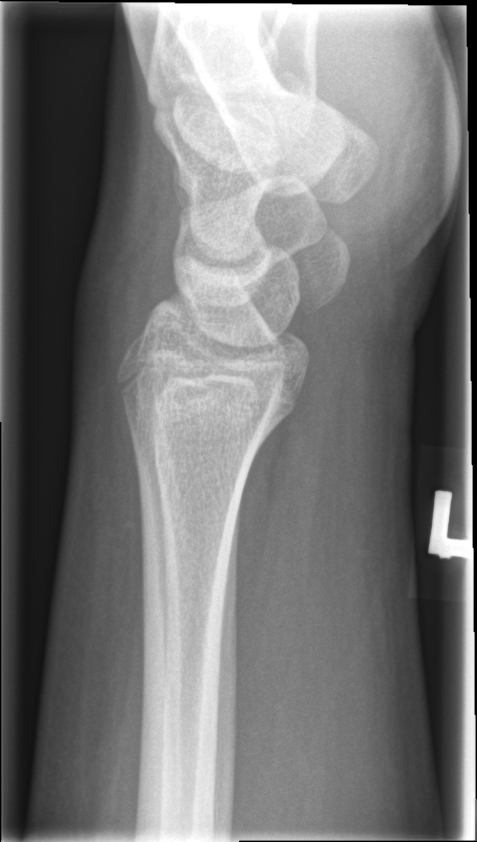 Lt plain radiograph of the wrist · lateral projection · boy, 16 yo · image size 477x842.
(boxes as x1,y1,x2,y2 (top-left / bottom-right, pixel units))
Fracture = none labeled
Soft-tissue finding = 1 @ 75,146,180,406